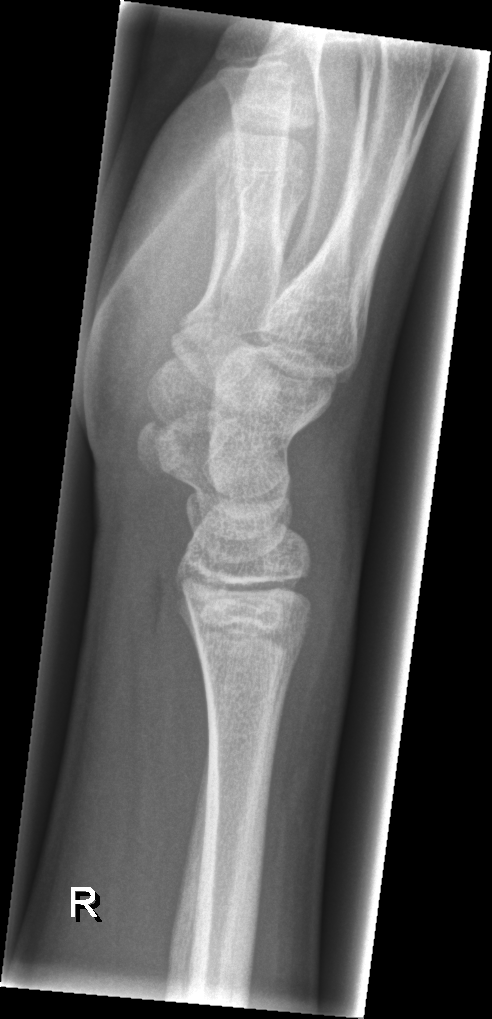

Lat | right wrist radiograph | 492x1019
Fx: none.